Lat | left wrist plain film | detector: Siemens:
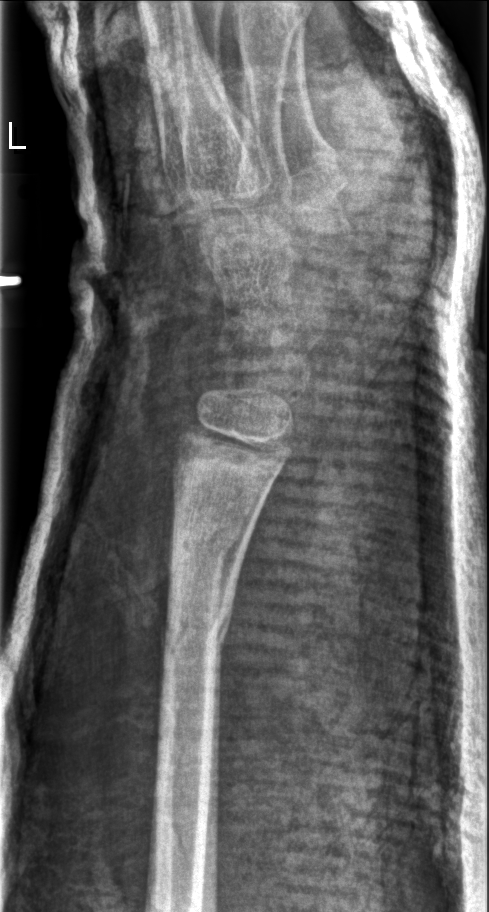
Fx = [x1=164, y1=510, x2=249, y2=576] [x1=160, y1=593, x2=236, y2=665]
AO classification = 23-M/2.1